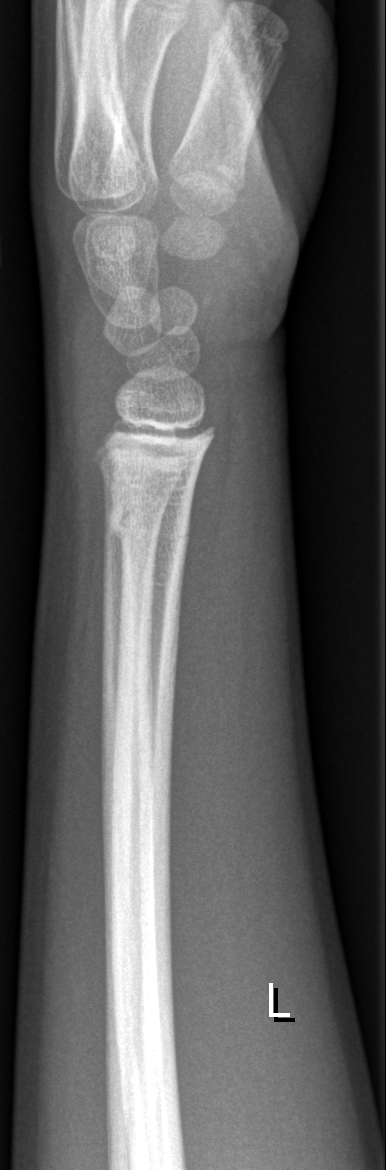

Lateral projection, left wrist XR —
* Fracture: <102,486>-<194,556>.
* AO/OTA classification: 23r-M/2.1.